Lateral view, left wrist plain film, 405 by 1342 pixels: 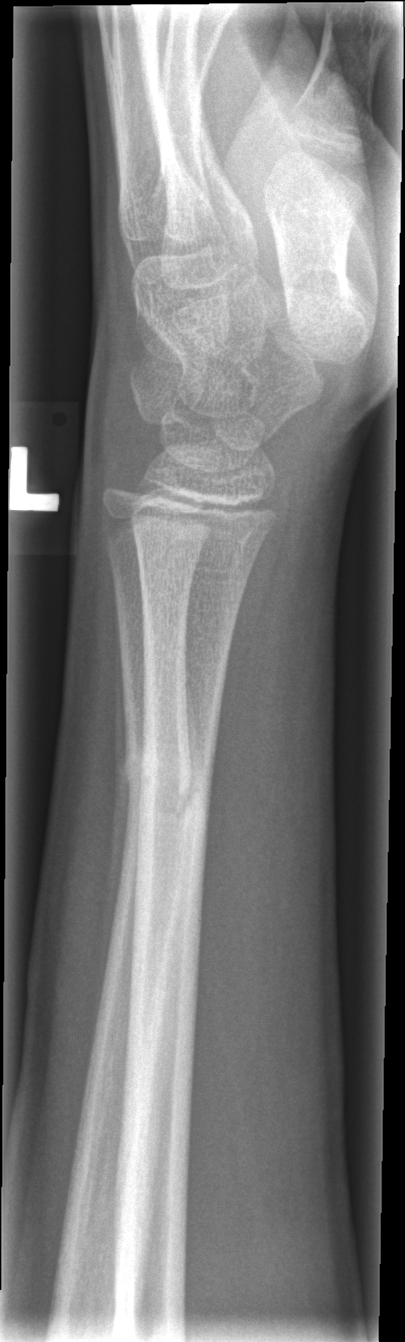

Fx: <119,730>-<222,845>.
Periosteal new bone: <98,578>-<132,1023>.
AO/OTA classification: 22u-D/2.1.